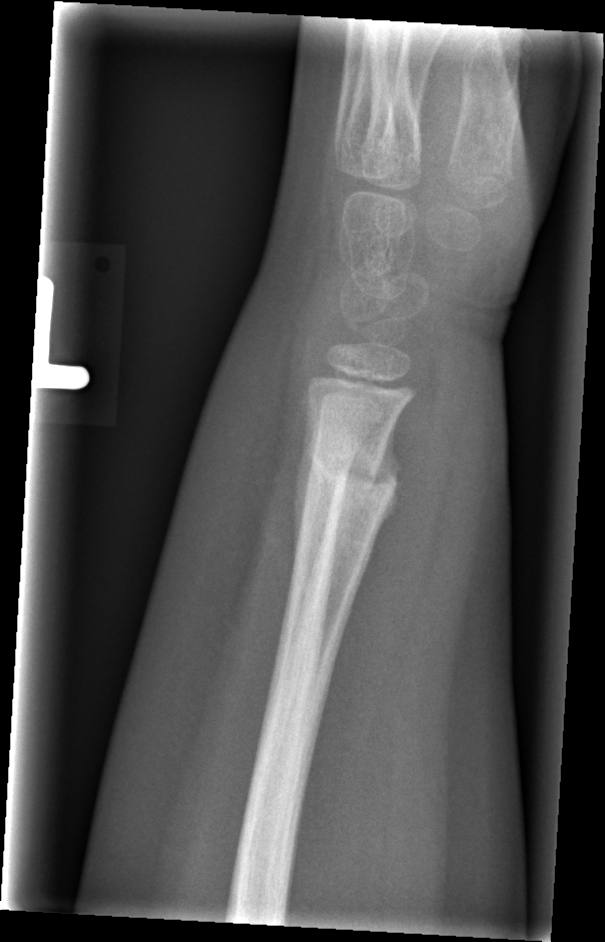
L wrist X-ray; lat view:
Pixel coordinates, top-left origin, xyxy.
One bone fracture at (299, 434, 399, 507).
Two periosteal thickening at (290, 399, 321, 570), (371, 414, 403, 534).
Fracture classified AO/OTA 23r-M/3.1; 23u-M/2.1.